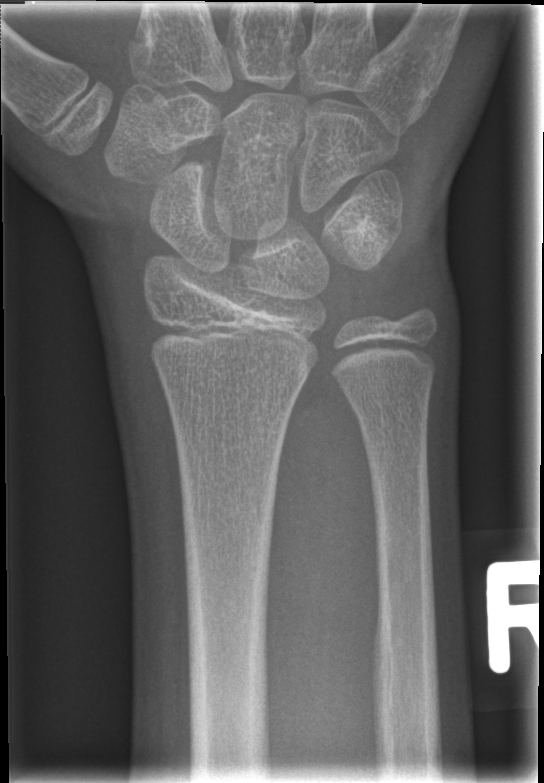
Right wrist XR · AP · initial study:
Fx: none labeled